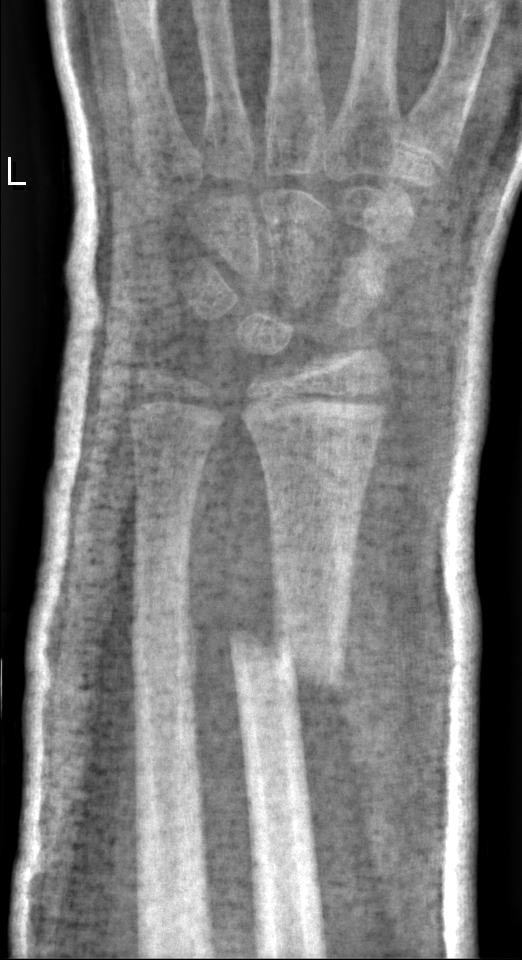 AP projection, left wrist plain film, image size 522x960 —
Coordinates are [x1, y1, x2, y2] in image pixels. Fracture identified at <222,612>-<352,704>. AO code 22r-D/4.1; 22u-D/2.1.